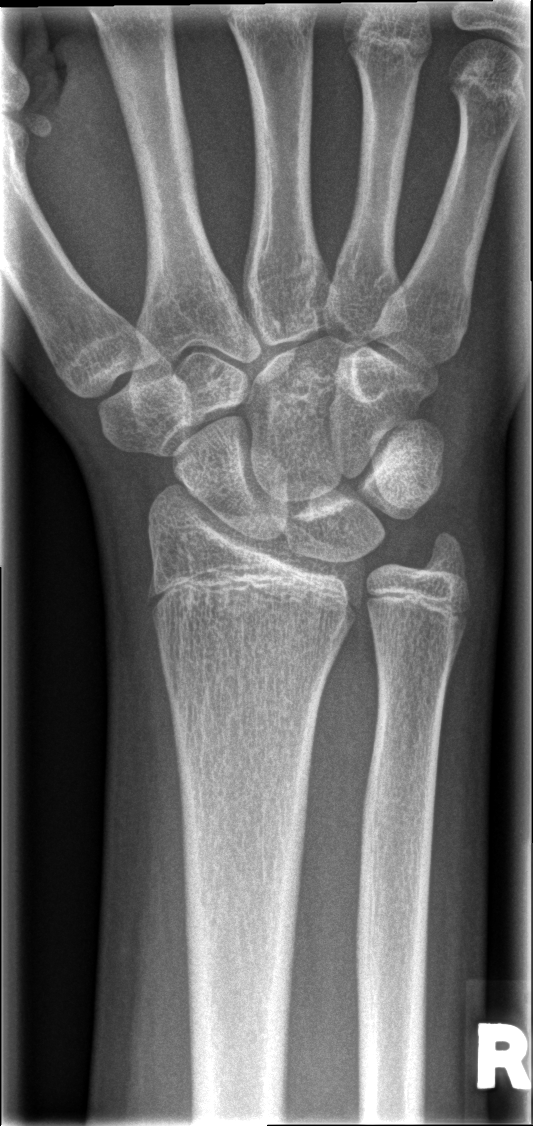 PA projection, R plain radiograph of the wrist, pediatric patient (female, age 13.2), initial study
fracture: none labeled